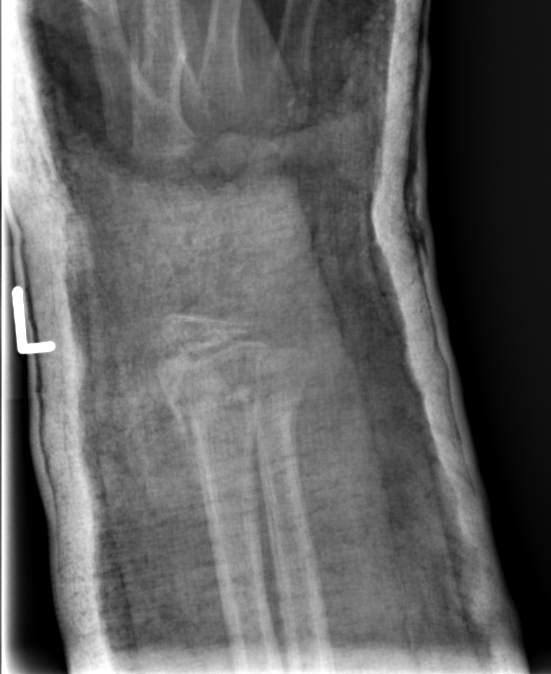 Lt wrist plain film; oblique; 5.2-year-old girl; subsequent exam; cast present.
# boxes as x1,y1,x2,y2 (top-left / bottom-right, pixel units)
fracture: 2 @ [158, 359, 266, 445], [241, 365, 309, 451]
ao: 23-M/3.1